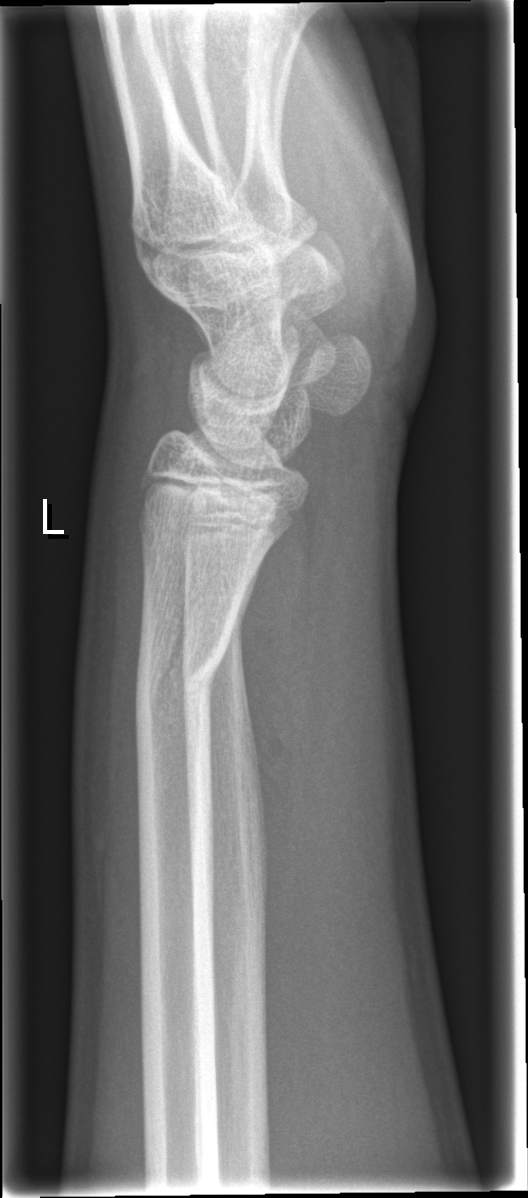

Lateral, left wrist pediatric wrist radiograph, Siemens.
FINDINGS: (bounding boxes in image-pixel xyxy) Fracture identified at 126 619 238 742. Pronator quadratus fat-pad sign: 237 495 320 849.